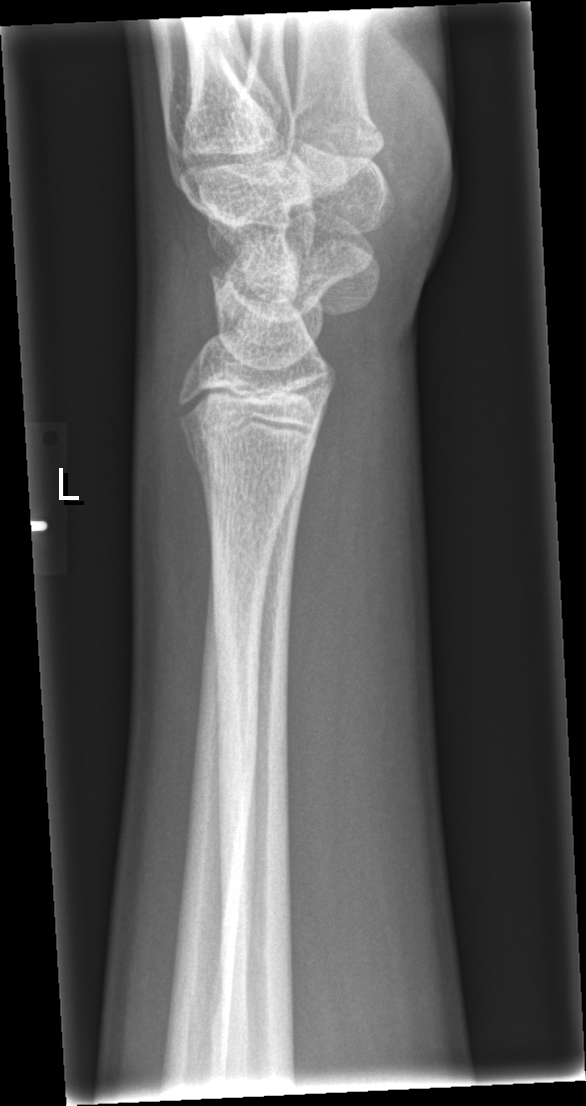
Lt pediatric wrist radiograph, lateral view, index exam, detector: Siemens.
Soft-tissue finding: bbox(144, 294, 217, 607).
Bone fracture identified at bbox(183, 429, 314, 505).